Right wrist XR · lat view · 9.3-year-old female

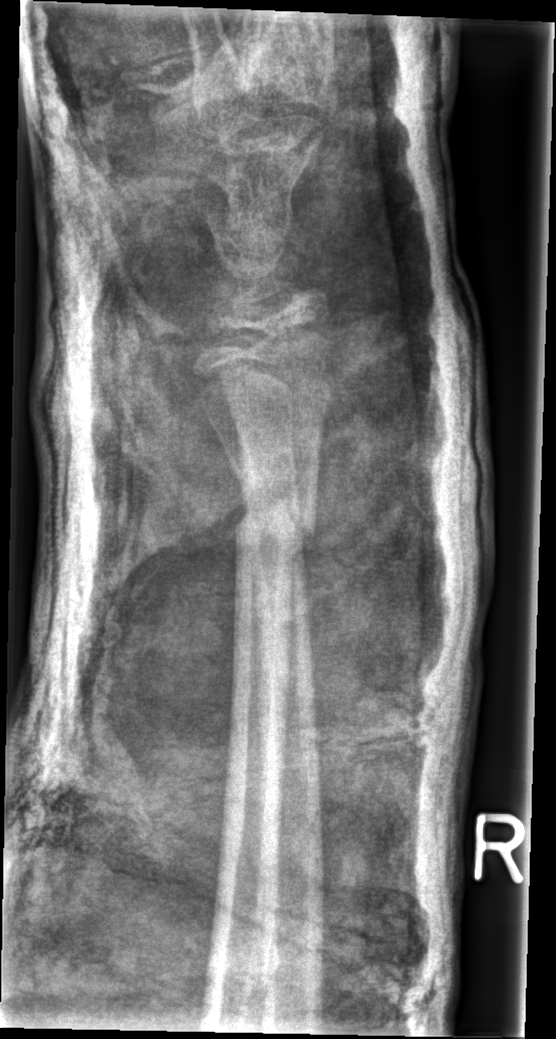 (coordinates are [x1, y1, x2, y2] in image pixels)
Bone fracture = 1 @ [231, 501, 320, 556]
AO/OTA = 23r-M/3.1; 23u-M/2.1